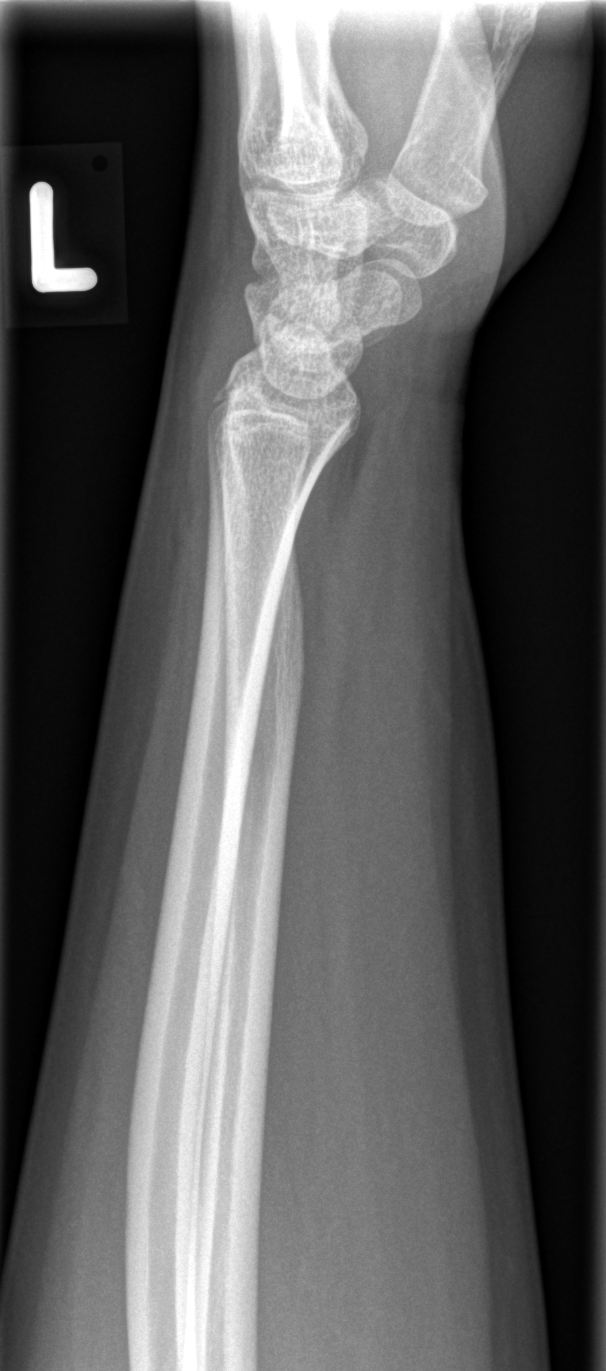
Lat; Lt wrist radiograph; 16.3y F; initial study; Siemens:
* Fracture: none labeled.